Lt plain radiograph of the wrist; lat view; 4.3y F; initial study.
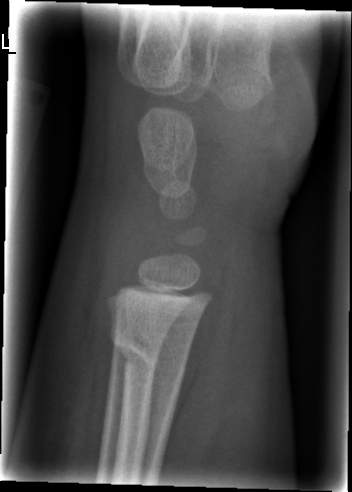 AO/OTA classification: 23r-M/2.1. Bone fracture identified at (107, 322, 195, 383).